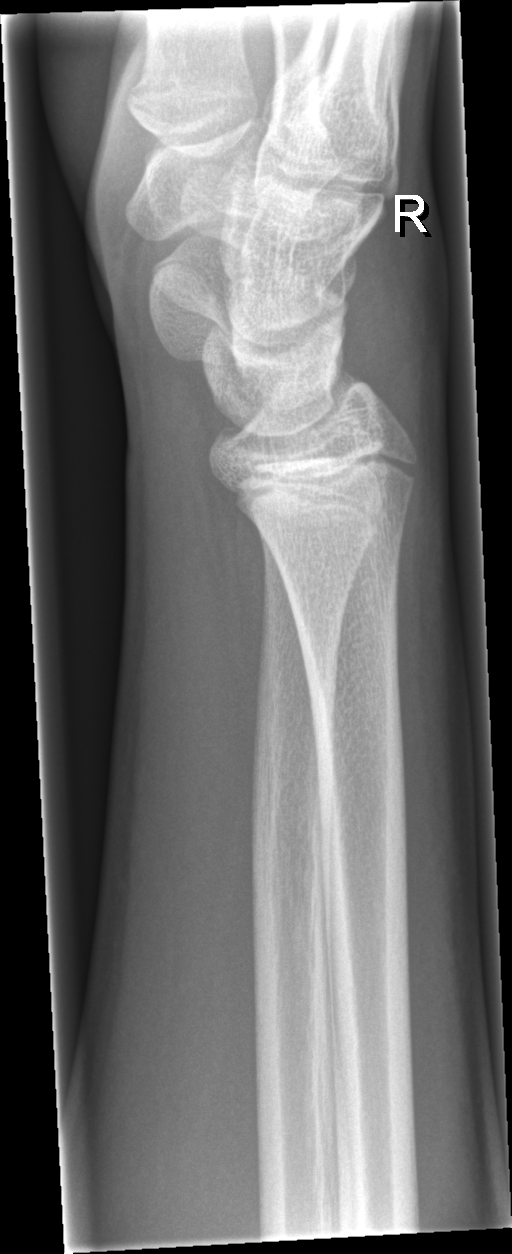 Lateral view | right wrist X-ray | 14.4y M | index exam:
{"softtissue": "1 @ (349, 211, 445, 451)", "fracture": "present but not clearly seen in this view"}